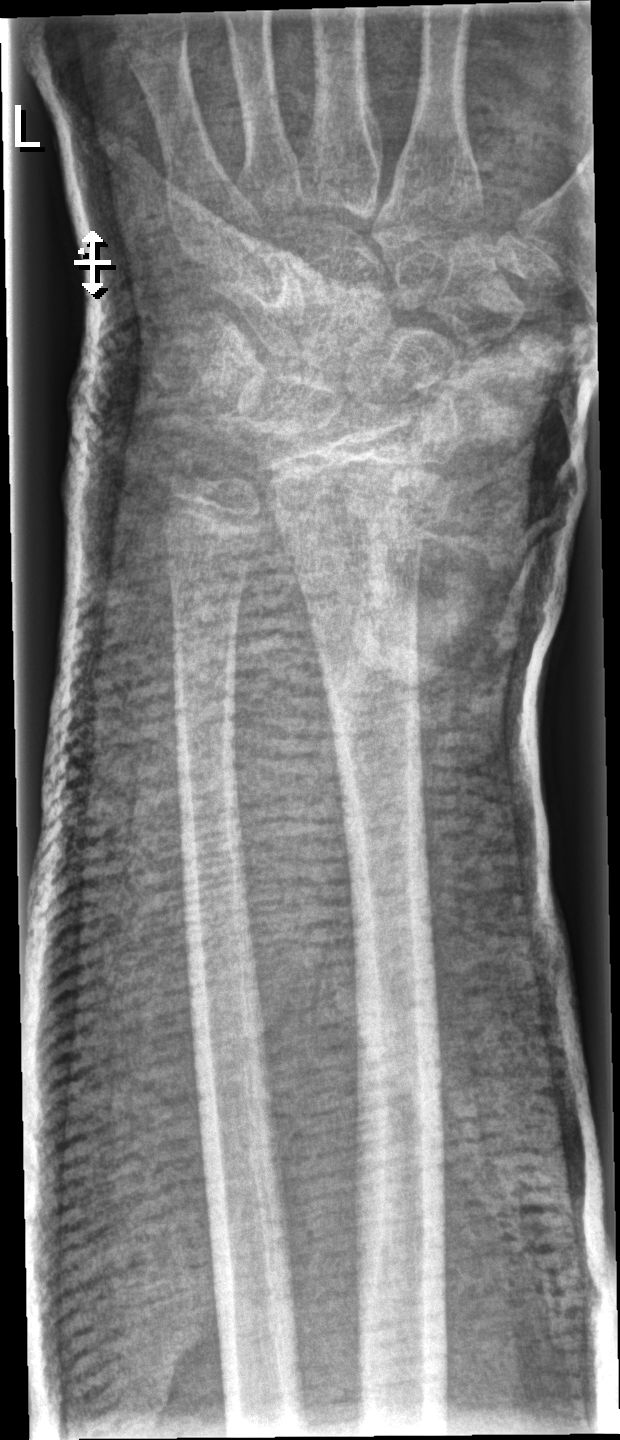 Left pediatric wrist radiograph | PA | 12.4-year-old girl | imaged through cast —
Fracture: 1 @ 272 472 459 558